Frontal projection · R plain radiograph of the wrist · follow-up study 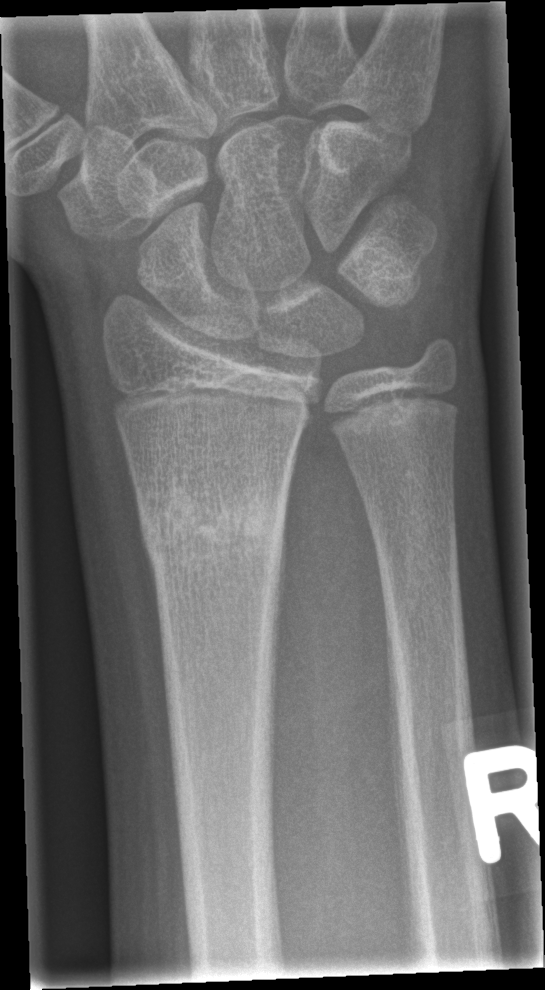

FINDINGS: (coordinates are [x1, y1, x2, y2] in image pixels) Bone fracture identified at (132, 468, 290, 571). Osteopenia.